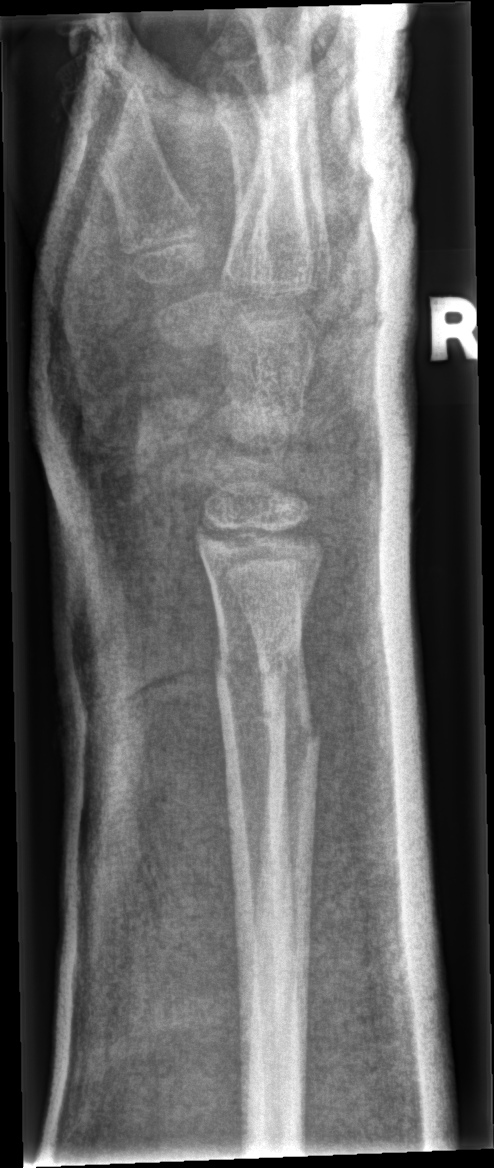 Lateral view | R wrist X-ray | subsequent exam | imaged through cast | image size 494x1168.
Findings: Fractures — [204, 627, 305, 693] [261, 697, 320, 773].